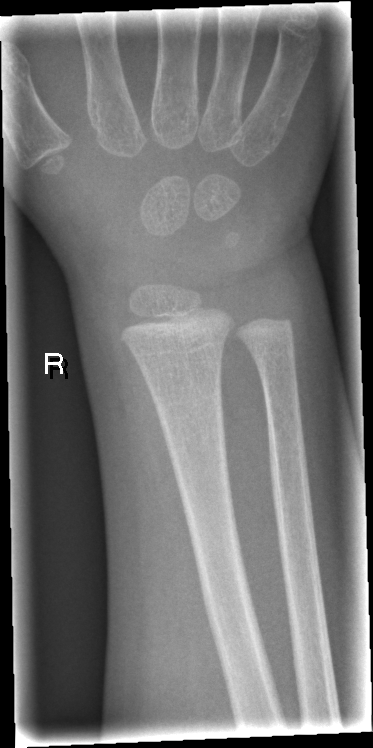
R pediatric wrist radiograph; PA; 2.6-year-old girl
• No fracture annotation.